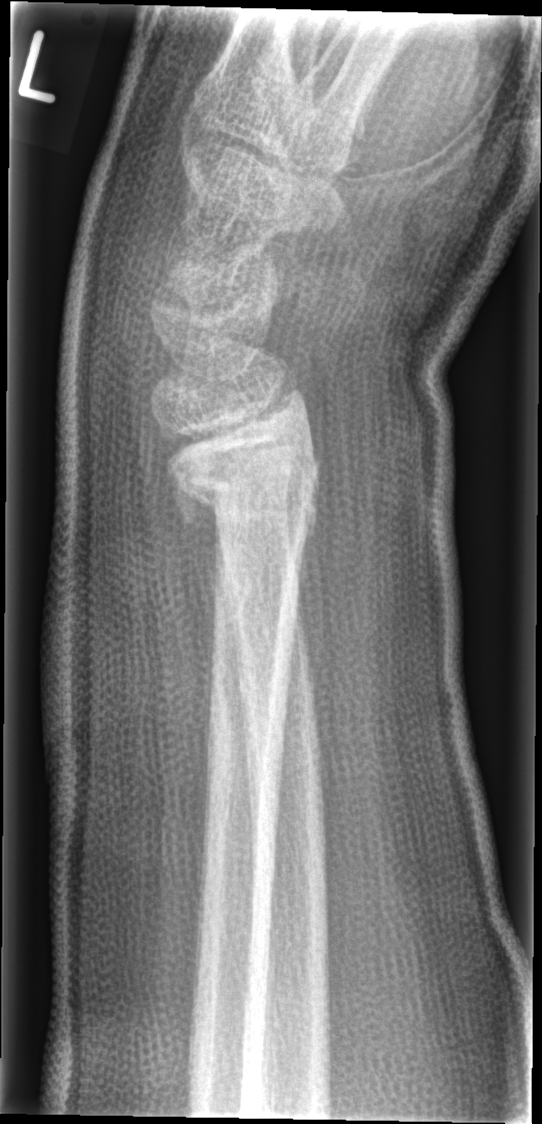

L wrist radiograph; lat; 12.2-year-old boy; cast present; image 78.0 mm wide.
FINDINGS — (pixel coordinates, top-left origin, xyxy) Periosteal reaction — 175 485 226 581. One Fx at 164 382 325 545.